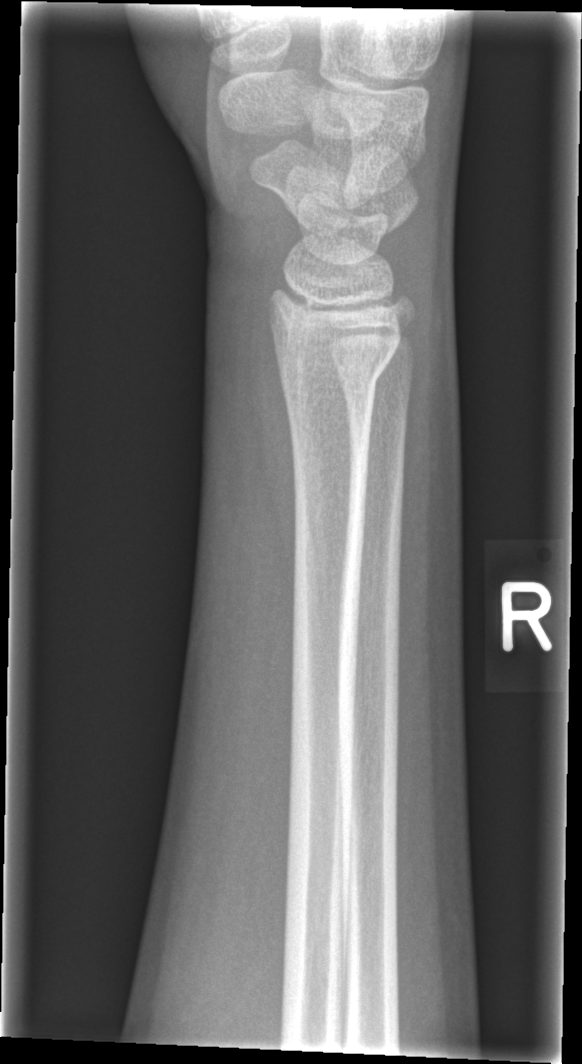

Lateral, Rt wrist plain film, age 9.4 y, female, initial study, image 83.8 mm wide —
Fracture — <266,335>-<400,399>.